AP projection, right wrist radiograph, image size 576x920.
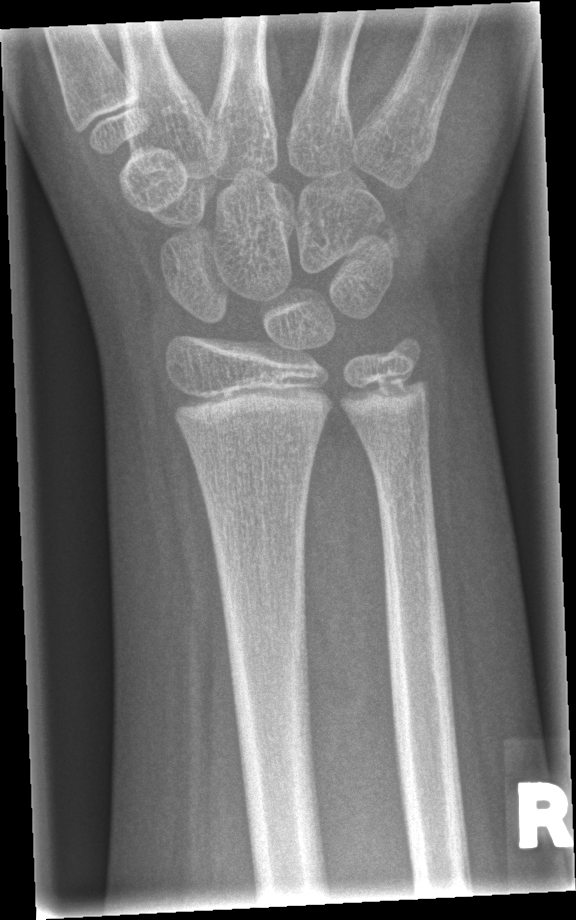

Bone fracture: none labeled